Frontal view | left wrist X-ray | index exam.
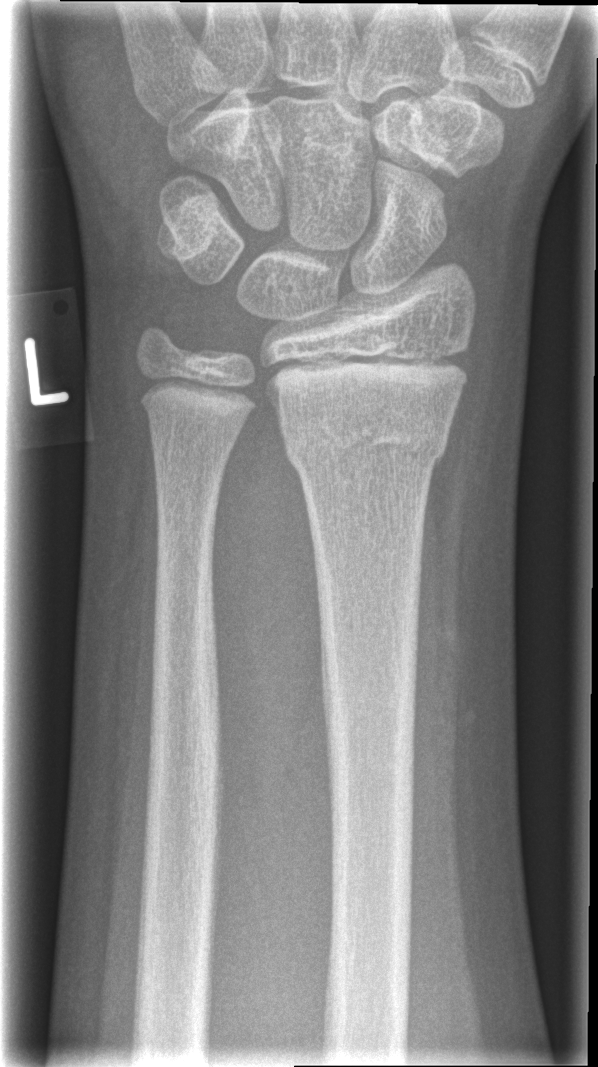

Fracture = 1 @ 282 408 449 479